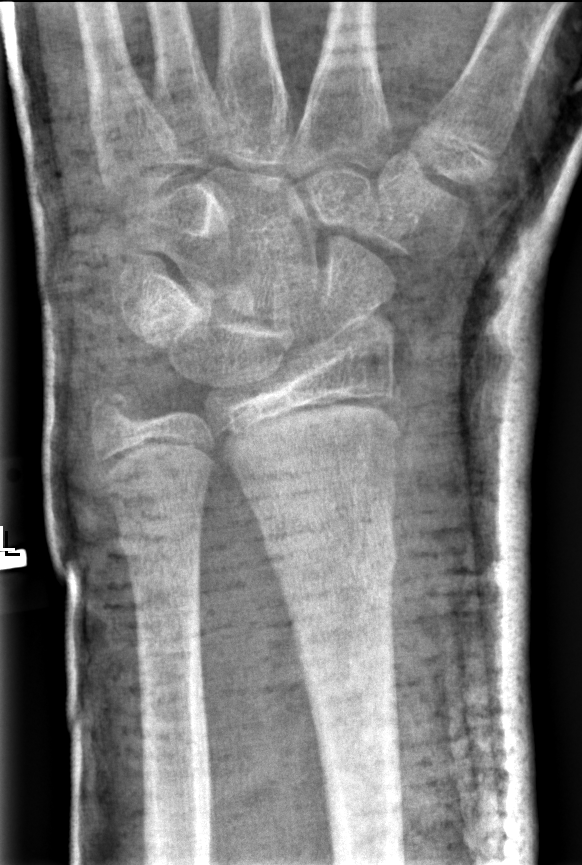 L wrist X-ray · frontal projection · Siemens —
Fx identified at [264, 513, 400, 599], [109, 502, 206, 573], [83, 380, 149, 443].